Frontal view, right pediatric wrist radiograph, 577 x 762 px. 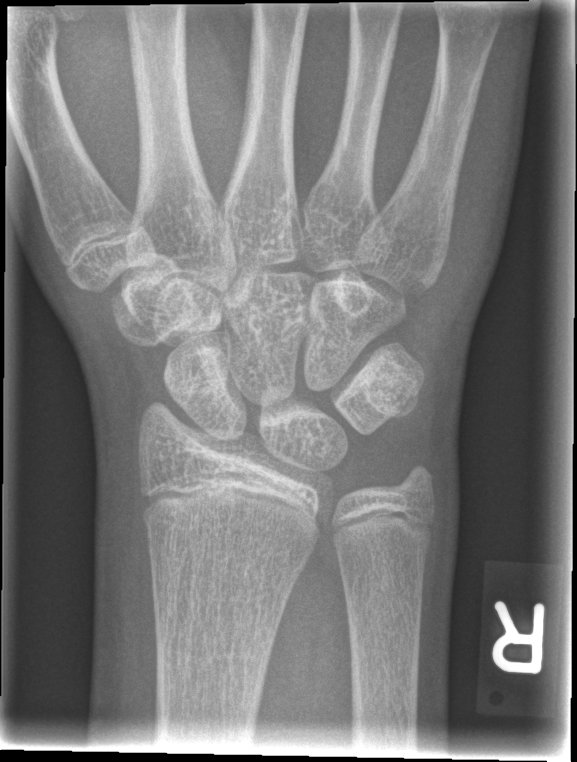

FINDINGS: No fracture annotation.